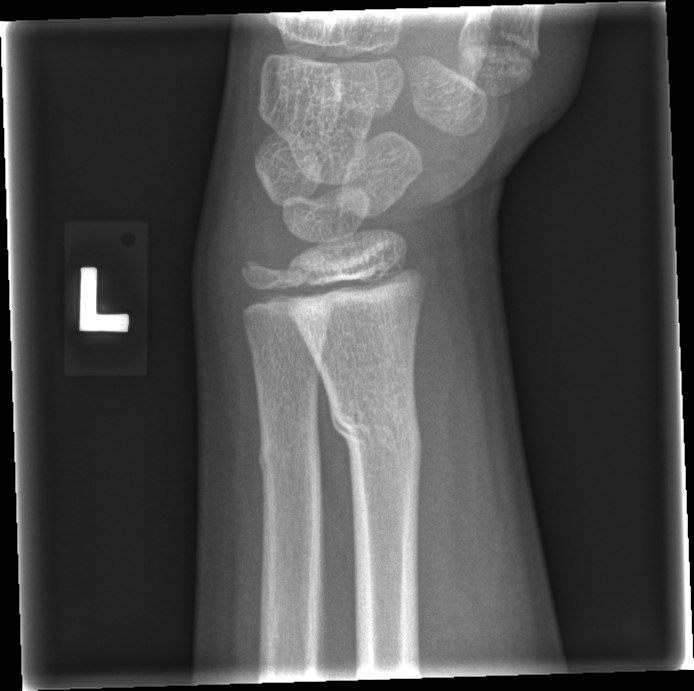 Obl view | Lt wrist X-ray | age 7.9 y, female.
AO code = 23-M/2.1; 23u-E/7
Fracture = (328, 396, 426, 464) (254, 432, 325, 487) (234, 249, 275, 287)